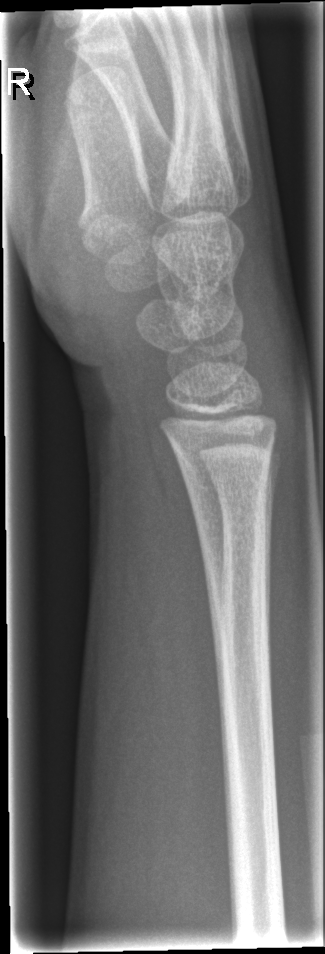
Lateral view | Rt wrist X-ray.
Fx: none labeled